Lat · L pediatric wrist radiograph · male, 13.2 yo · initial study · image width 69.7 mm 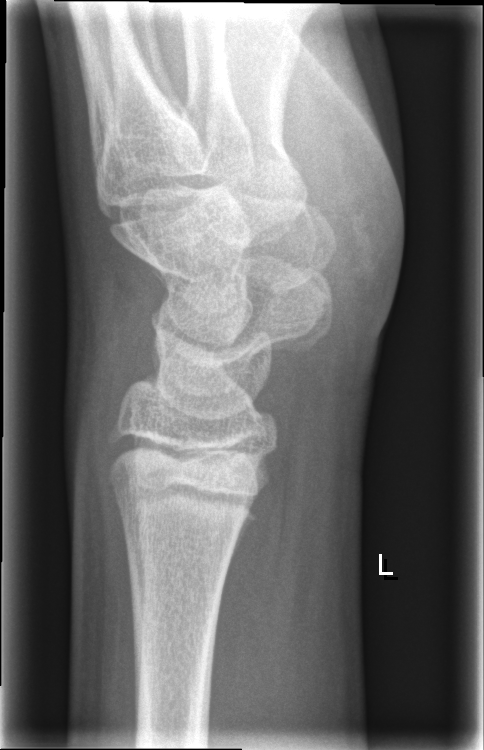
bone fracture = none labeled